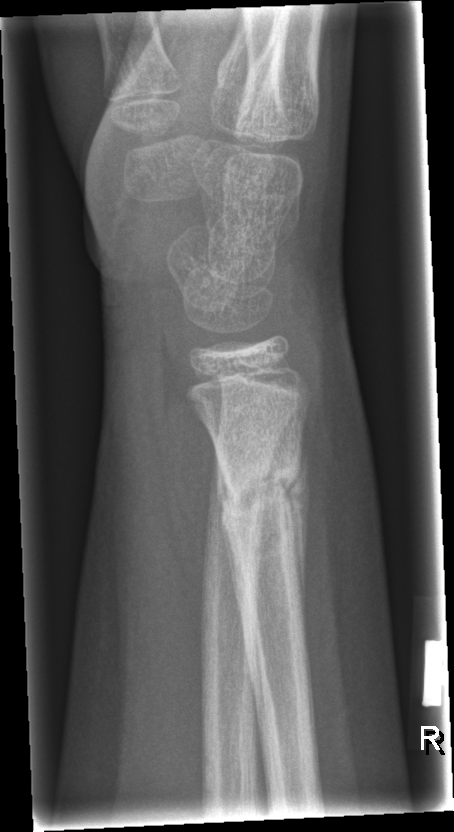
Lat view · right wrist radiograph · 8.9y F · follow-up study.
• Boxes as x1,y1,x2,y2 (top-left / bottom-right, pixel units).
• Bone fracture: bbox(218, 446, 305, 585).
• Fracture classified AO/OTA 23r-M/3.1; 23u-M/2.1.
• Periosteal thickening: bbox(285, 449, 307, 605).